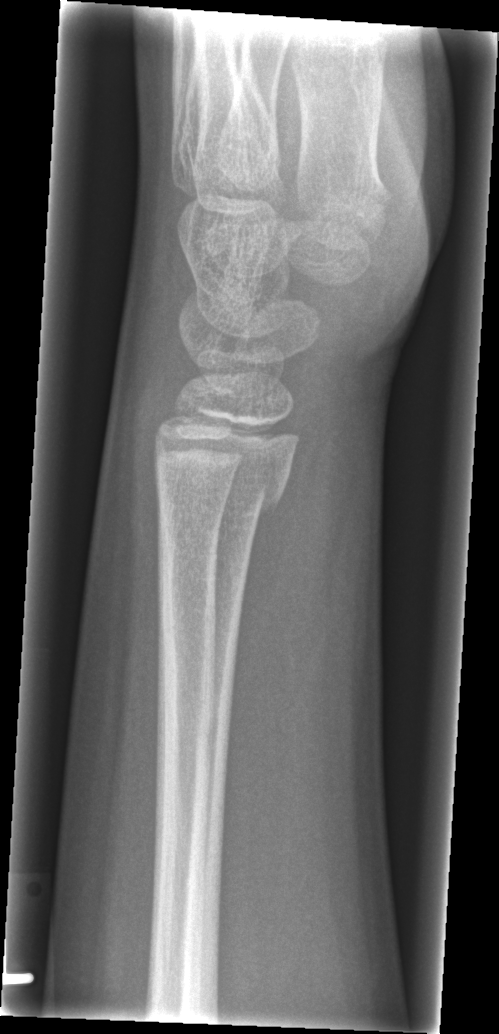 Left wrist X-ray, lat projection, 499 by 1034 pixels —
Bone fracture = 152 456 295 523
AO classification = 23r-M/3.1